Lateral projection, right wrist radiograph, 16.7-year-old male, detector: Siemens, 692 by 1251 pixels
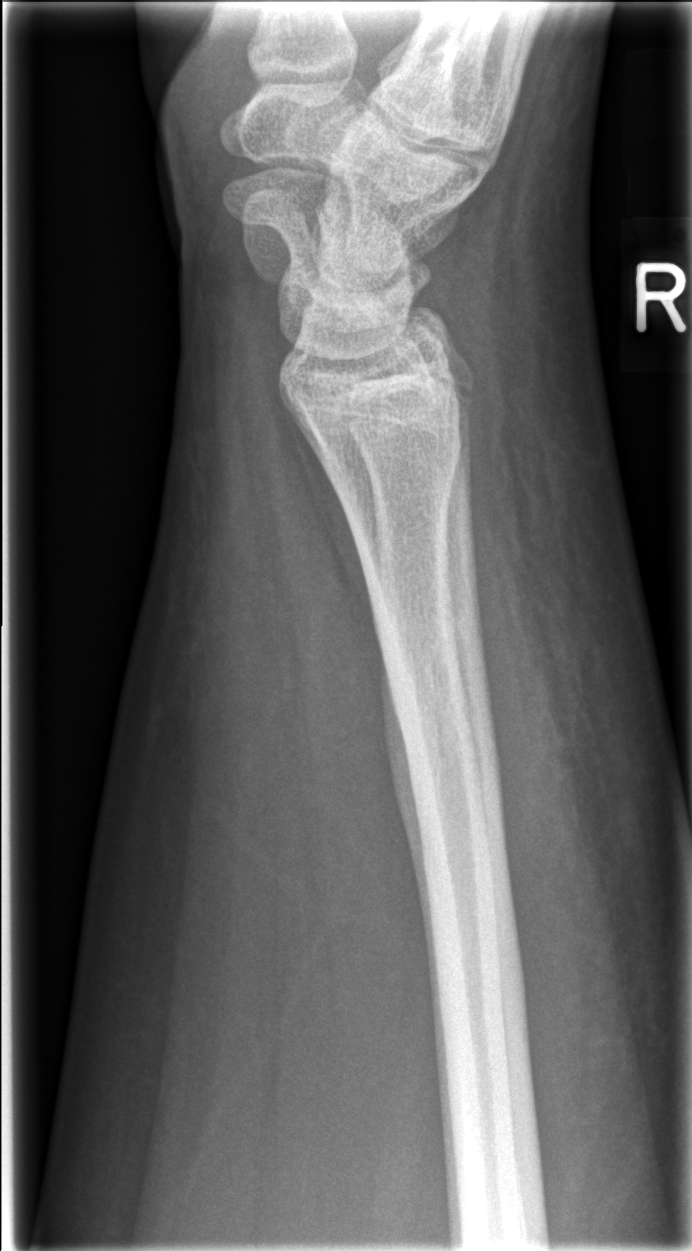

Findings: Bone fracture identified at [332, 442, 497, 851].